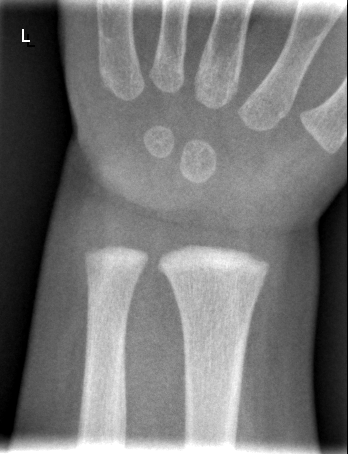 Left wrist X-ray; AP projection; age 1.5 y, girl:
- No fracture bounding box.